PA, Lt wrist radiograph, cast present
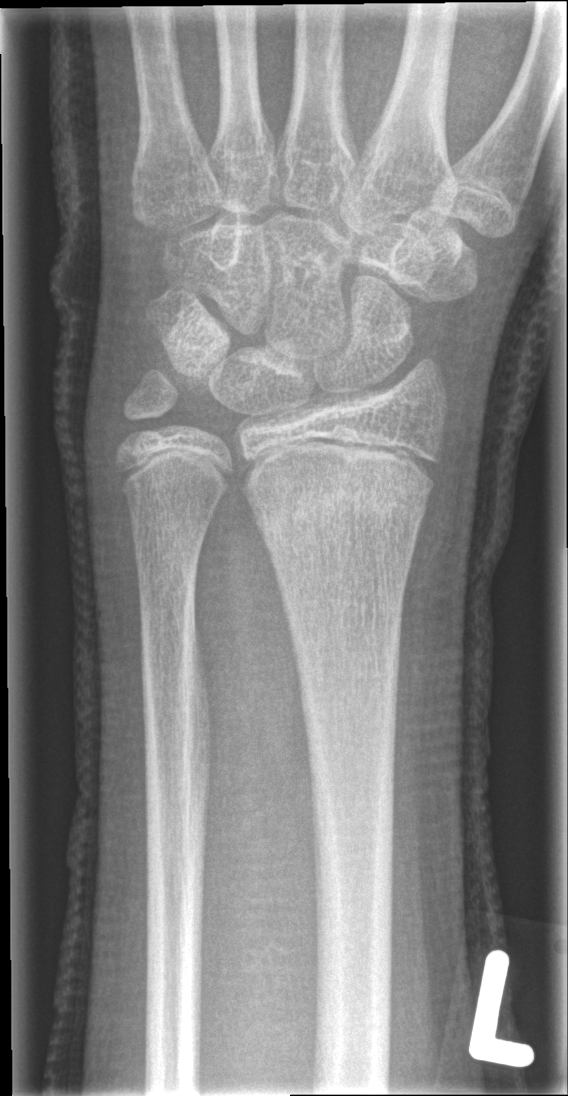
Coordinates are [x1, y1, x2, y2] in image pixels. Fx identified at [x1=252, y1=468, x2=431, y2=544]; [x1=108, y1=365, x2=188, y2=461].